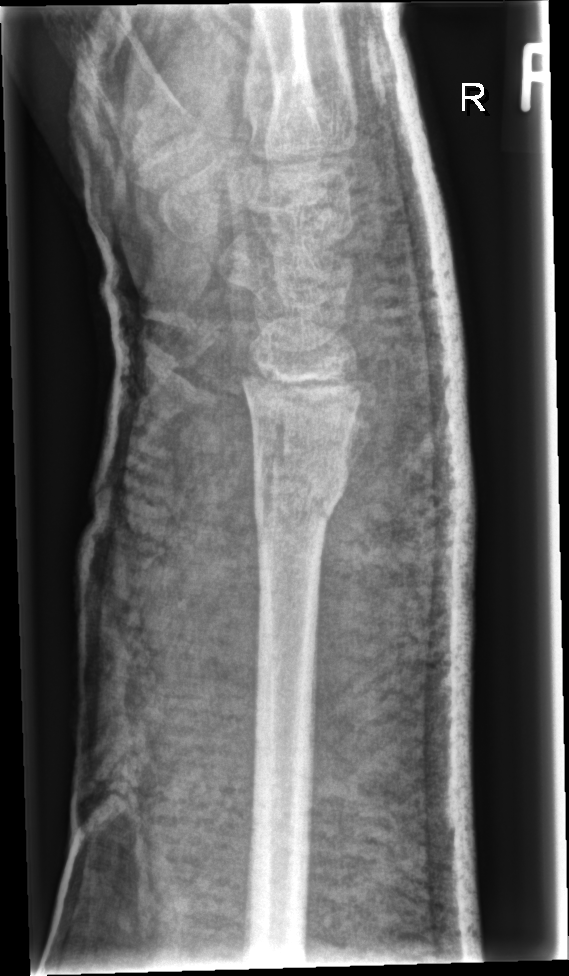

Right wrist XR; lat:
Q: Locate any fractures.
A: One Fx at <249,444>-<353,534>